Lt wrist X-ray; obl view; boy, 13.4 yo — 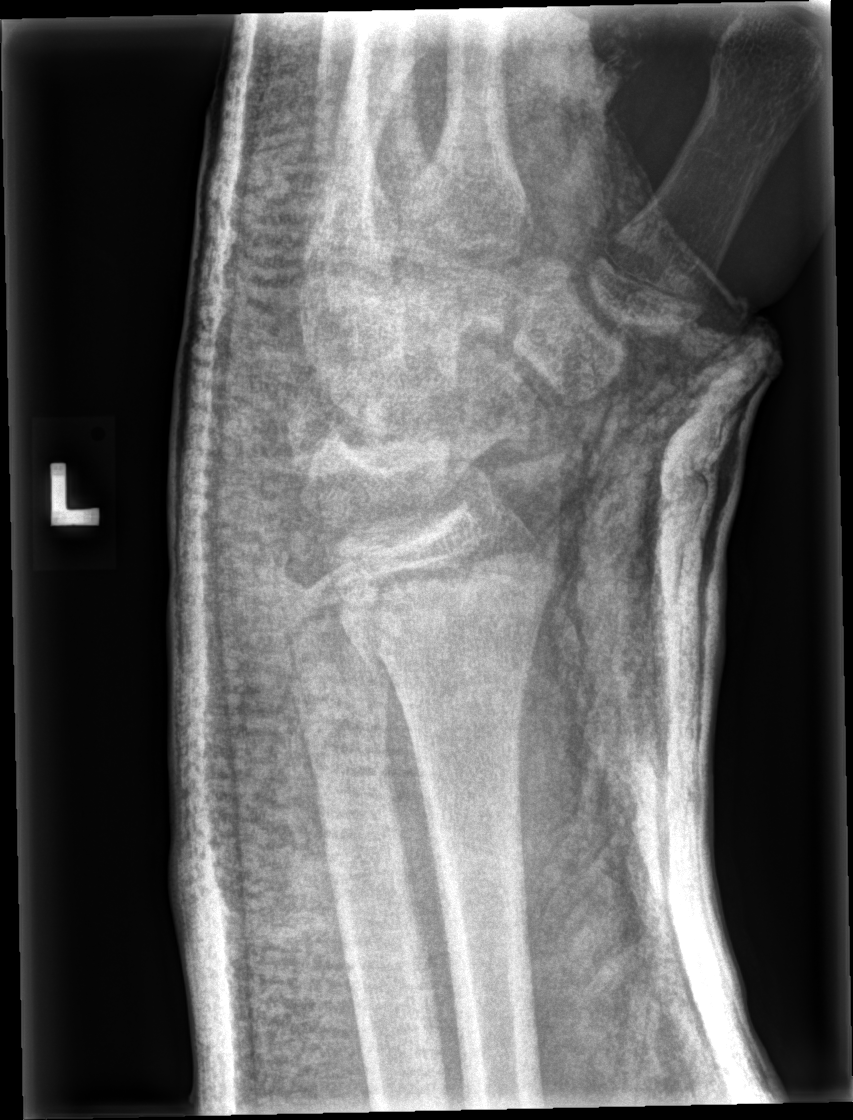
Findings: (boxes as x1,y1,x2,y2 (top-left / bottom-right, pixel units)) Fracture classified AO/OTA 23r-E/2.1; 23u-E/7. Two bone fractures at 332,534,568,682 | 248,525,314,608.